Left wrist plain film · frontal view · pediatric patient (female, age 7.9) · cast present · 859 by 1164 pixels

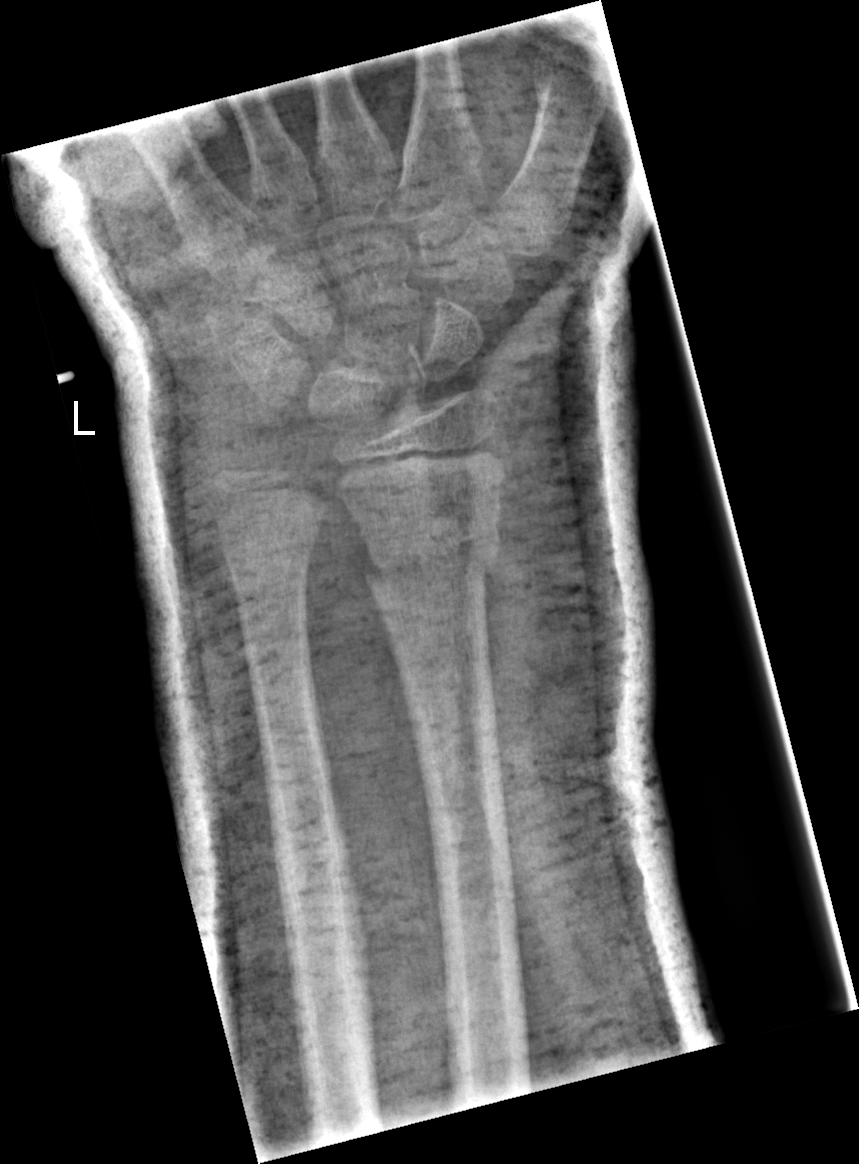

Fx — bbox(362, 526, 510, 602); bbox(213, 518, 325, 582).
AO code 23r-M/3.1; 23u-M/2.1.